Right wrist plain film · PA view · image 82.8 mm wide

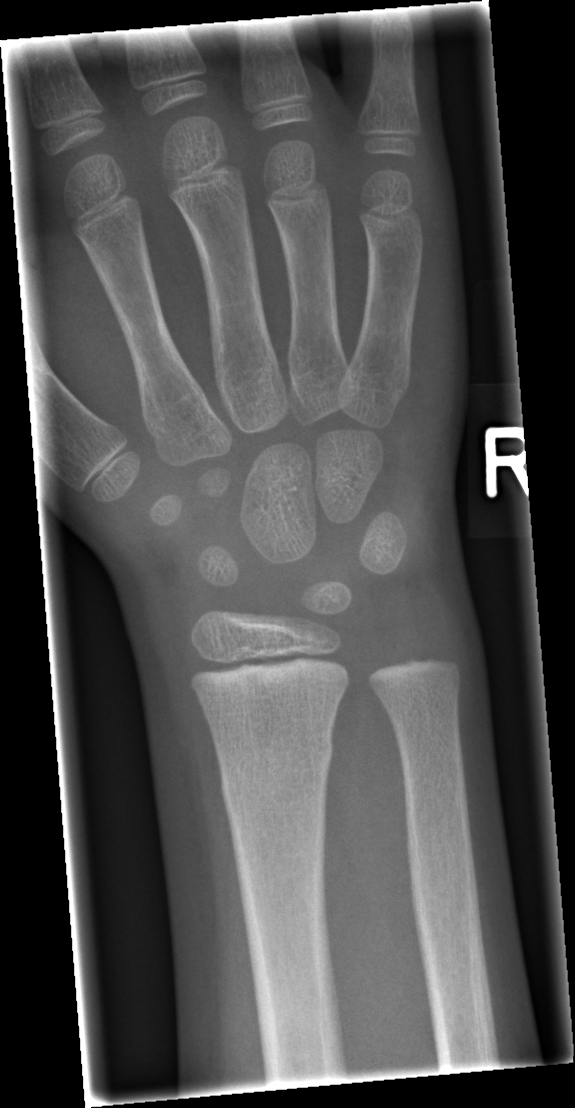

{"fracture": "<217,731>-<335,813>", "ao": "23r-M/2.1"}